Lat; right wrist radiograph; boy, 13.9 yo.

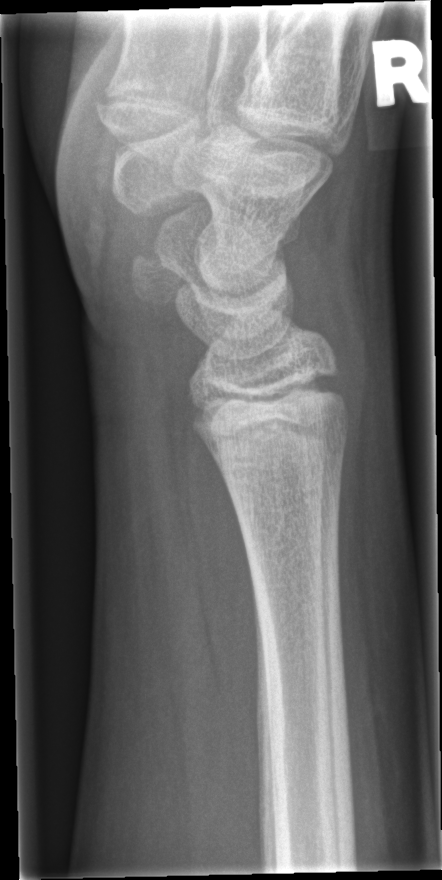
- No fracture bounding box.